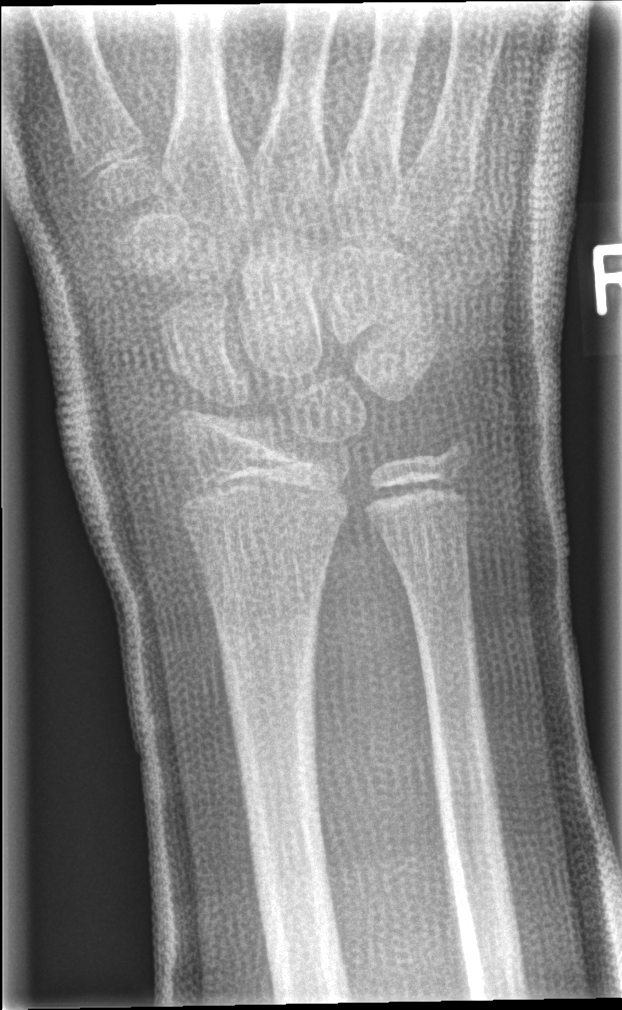

Right wrist plain film; PA; pediatric patient (male, age 11.9); 622 x 1010 px —
Fx: none labeled